Lateral projection; Lt plain radiograph of the wrist; in cast:
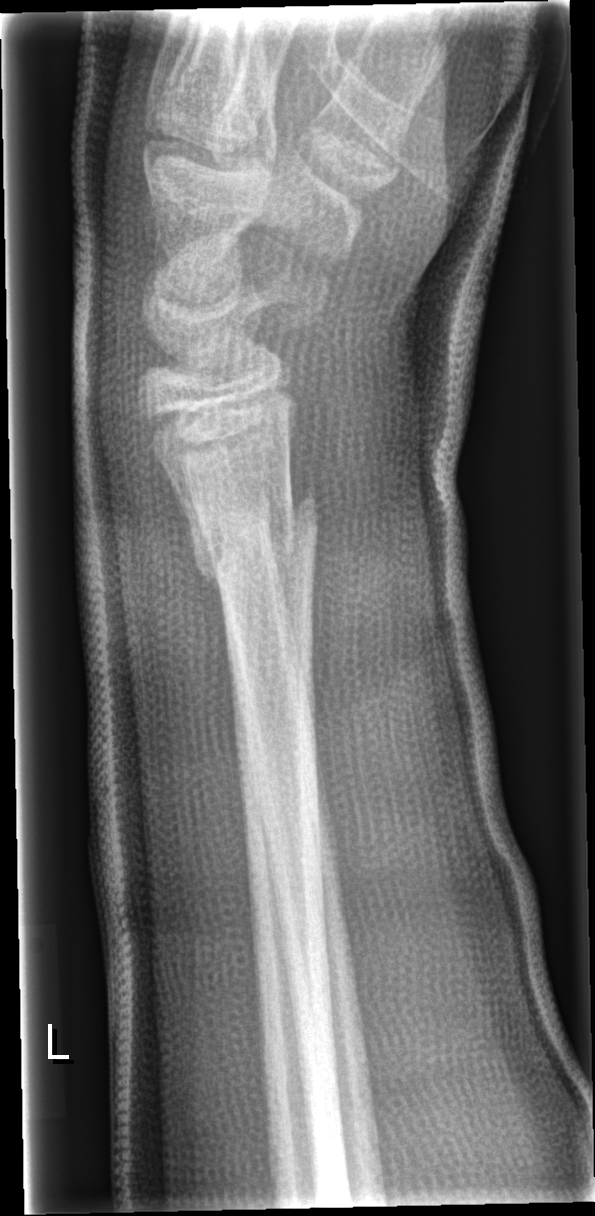
(coordinates are [x1, y1, x2, y2] in image pixels)
Bone fracture: <186,479>-<319,596>